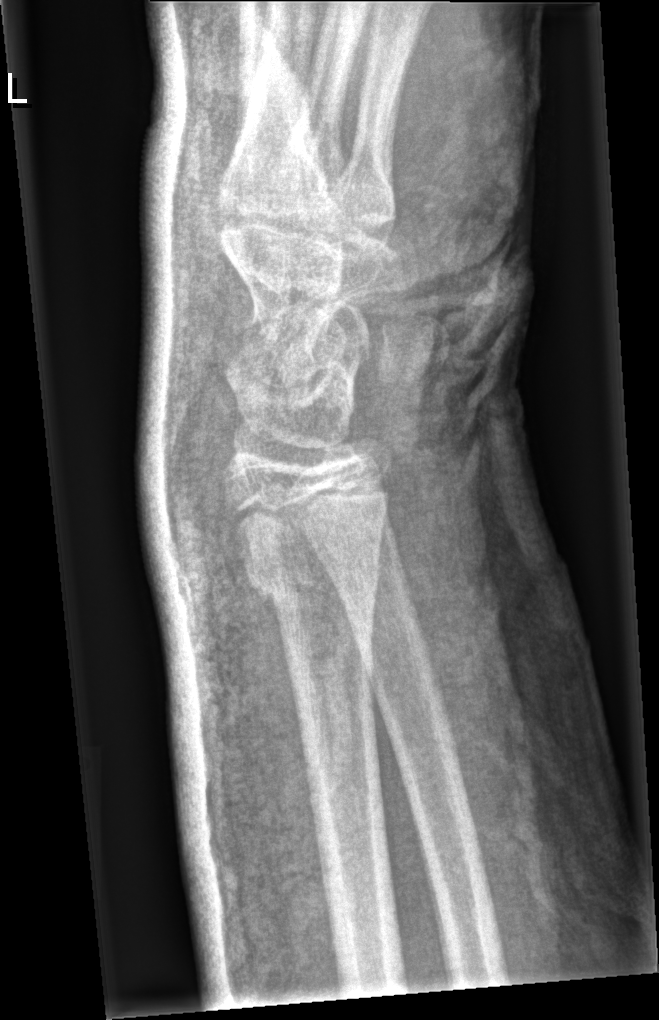

Lt pediatric wrist radiograph · lat view · boy, 13.1 yo · imaged through cast
fracture = 1 @ <240,549>-<385,621>